Lateral projection · L wrist radiograph · 4-year-old girl · initial study.
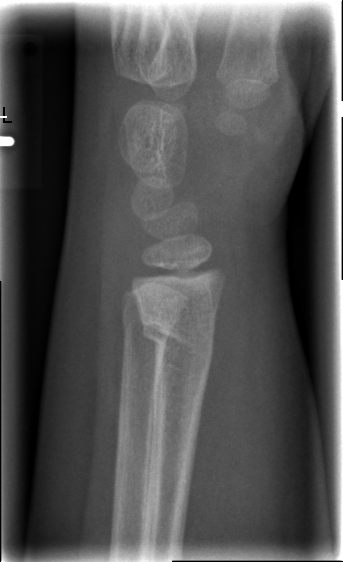
Fx: (135, 306, 216, 380).